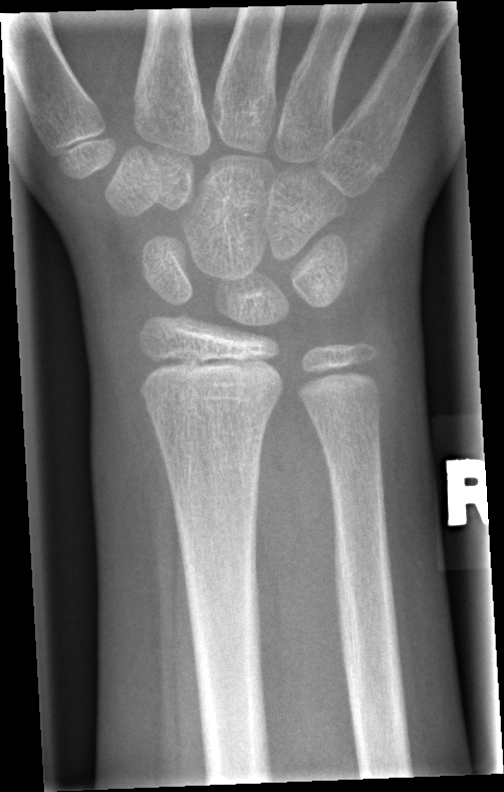

PA view | Rt pediatric wrist radiograph | presentation radiograph | 504 x 792 px
FINDINGS — (coordinates are [x1, y1, x2, y2] in image pixels) AO code 23r-M/2.1. Fx identified at (left=136, top=385, right=275, bottom=436).